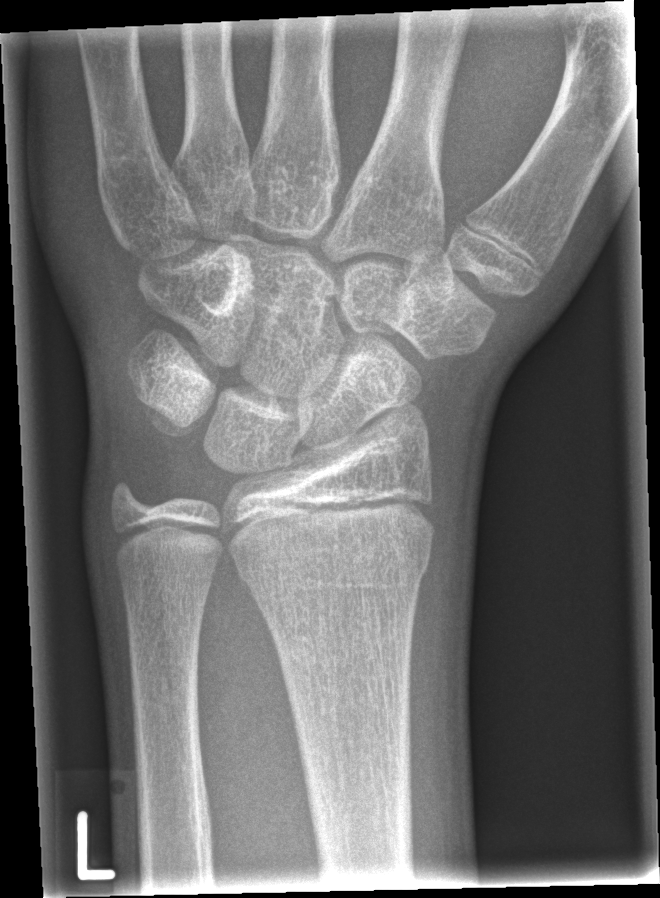
L wrist XR, frontal view, follow-up, 660 by 898 pixels.
(bounding boxes in image-pixel xyxy)
Q: Fracture present?
A: Fx identified at [235, 542, 434, 600]
Q: What is the AO/OTA classification?
A: Fracture classified AO/OTA 23r-M/2.1